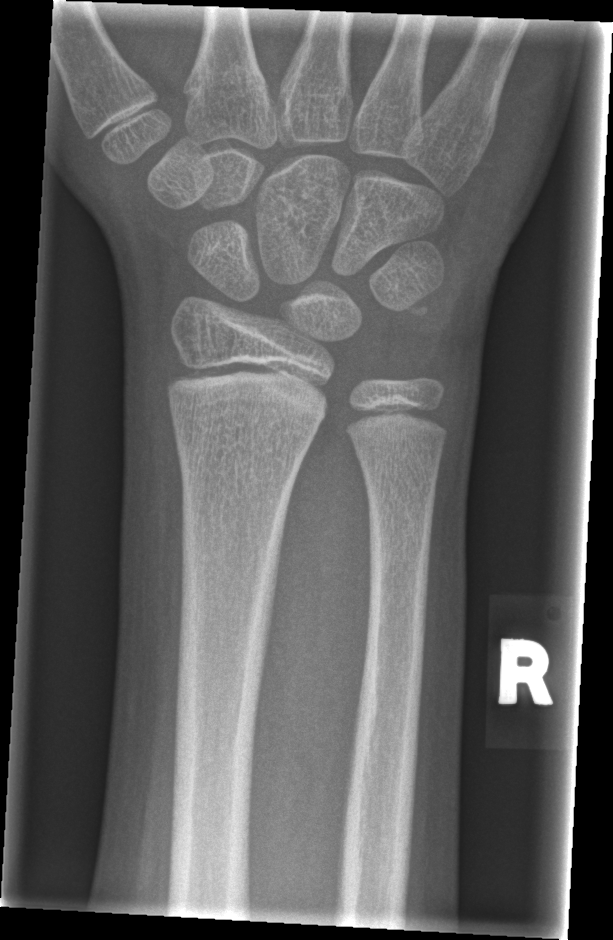 PA projection | Rt wrist X-ray | index exam
Q: Fracture present?
A: No fracture annotation